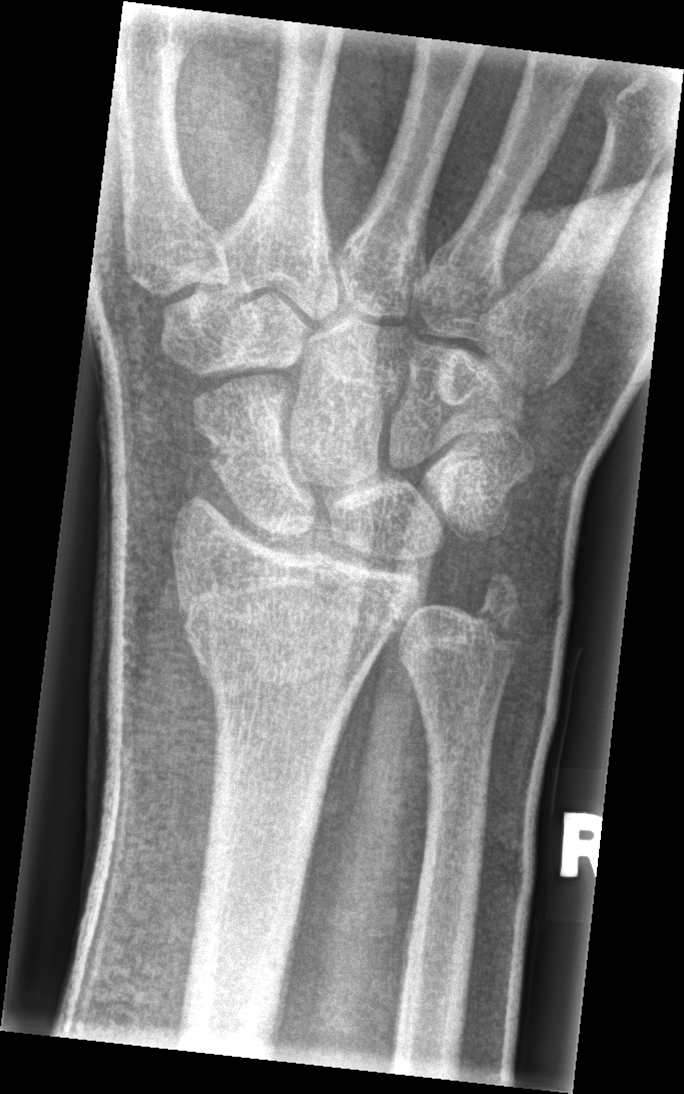
Rt pediatric wrist radiograph, frontal view, 16.5y M, 684 by 1094 pixels.
* Bounding boxes in image-pixel xyxy.
* AO/OTA classification: 23r-M/3.1; 23u-E/7; 72B(b).
* Bone fracture: [x1=181, y1=595, x2=400, y2=685]; [x1=194, y1=426, x2=306, y2=474]; [x1=472, y1=574, x2=525, y2=648].